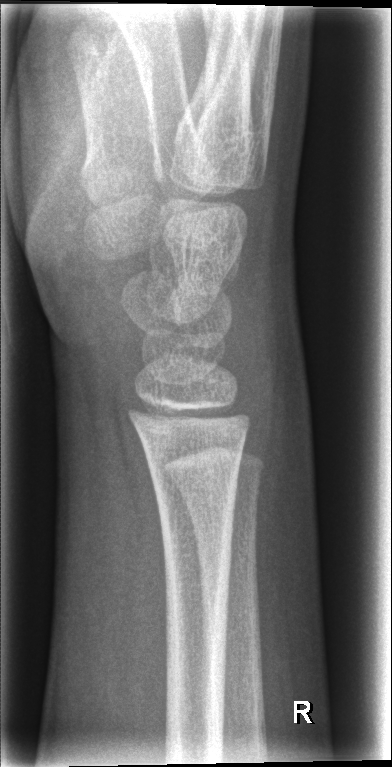
Lateral view, right wrist radiograph.
No fracture labeled.